Lat view; right wrist XR; imaged through cast.

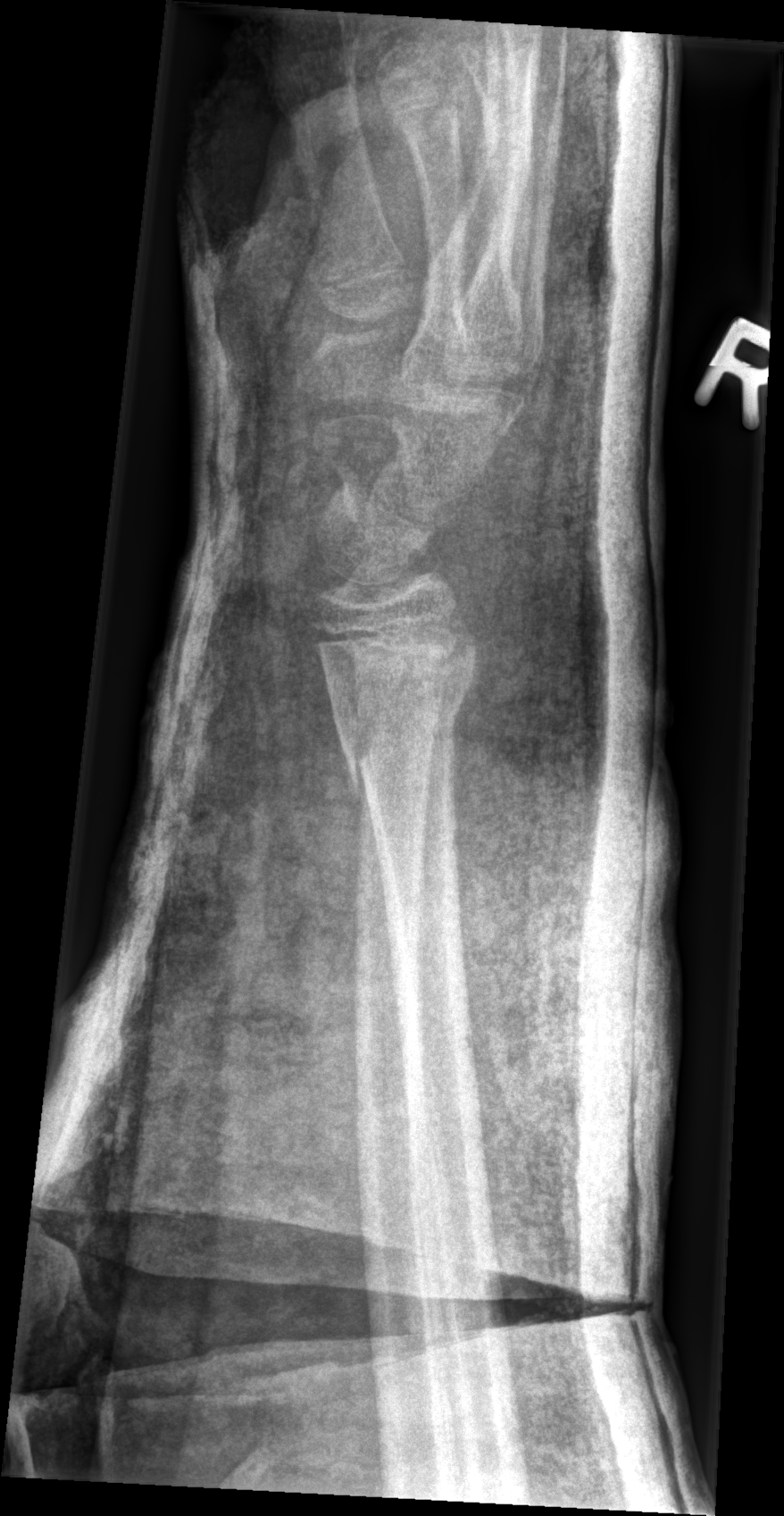 Bone fracture identified at [x1=329, y1=644, x2=473, y2=817]. AO/OTA classification: 23r-M/3.1.